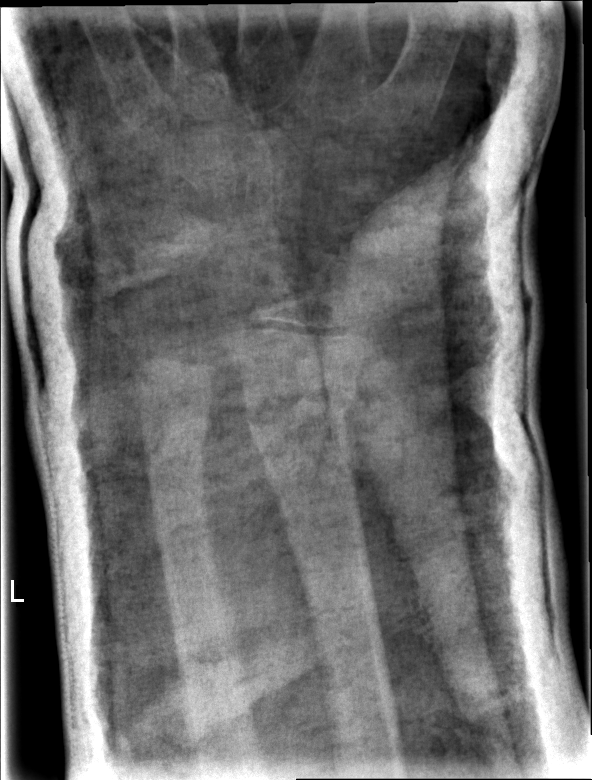
L wrist X-ray | PA | follow-up | cast in situ | image 85.2 mm wide:
Findings: (pixel coordinates, top-left origin, xyxy) Bone fractures — [240, 366, 364, 452], [141, 408, 214, 471]. Fracture classified AO/OTA 23r-M/3.1; 23u-M/2.1.